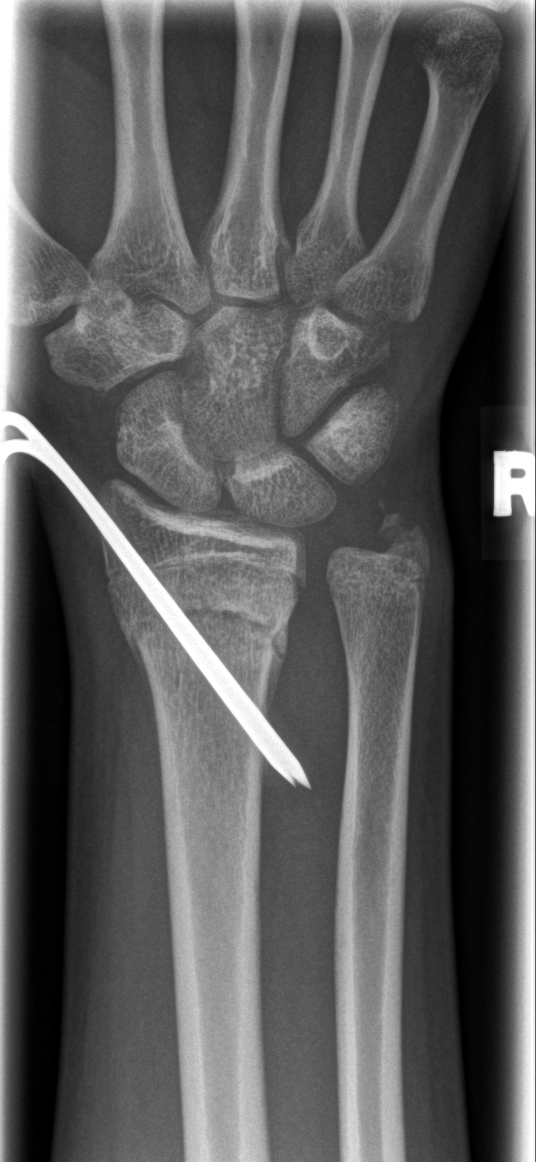 Frontal projection, Rt wrist plain film, age 15.3 y, female, 536 by 1162 pixels —
periosteal reaction = 2 @ [112, 587, 156, 701] [268, 618, 288, 715]
bone fracture = [107, 586, 297, 683]; [371, 497, 429, 568]
hardware = 1 @ [2, 408, 317, 793]